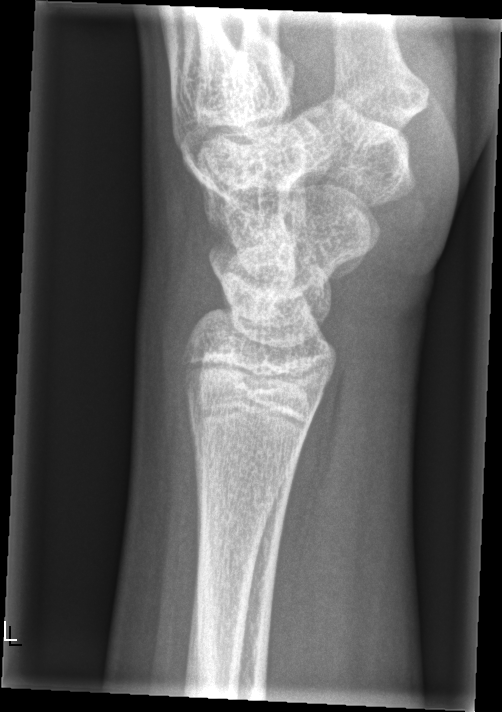 Lt wrist XR; lat projection —
Fracture: none labeled.